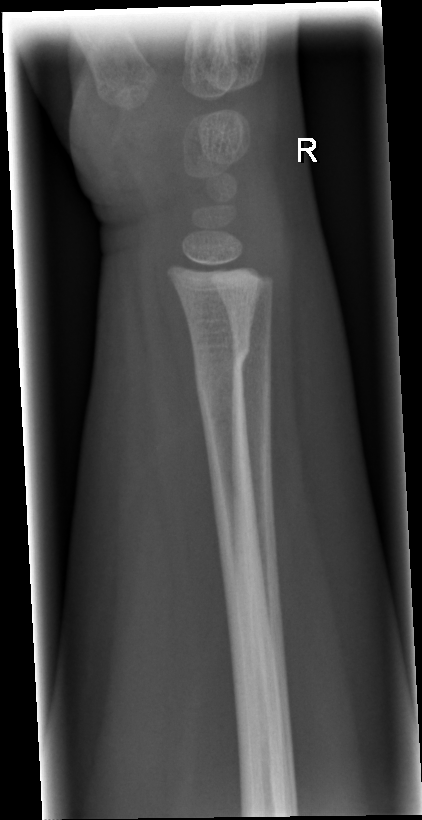
Lateral | right wrist radiograph | girl, 4.4 yo:
Fx identified at [x1=189, y1=329, x2=253, y2=394].